L plain radiograph of the wrist | posteroanterior | image 63.6 mm wide —
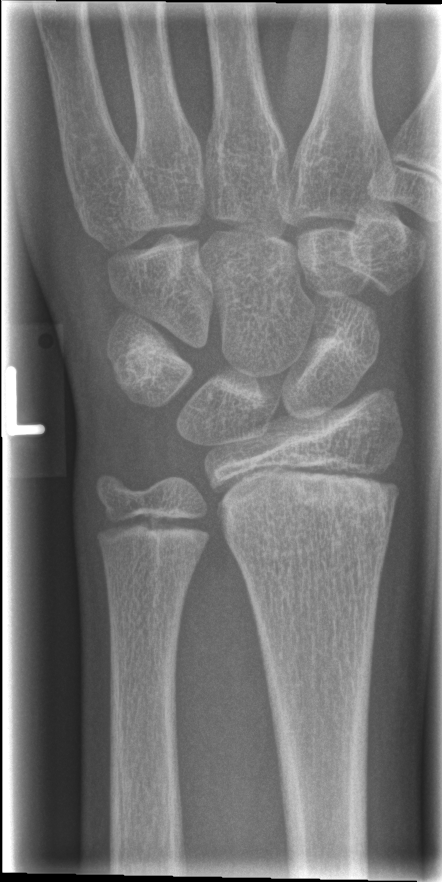 Q: Any fracture seen?
A: Fracture present, but no bounding box because it is not clearly seen in this view